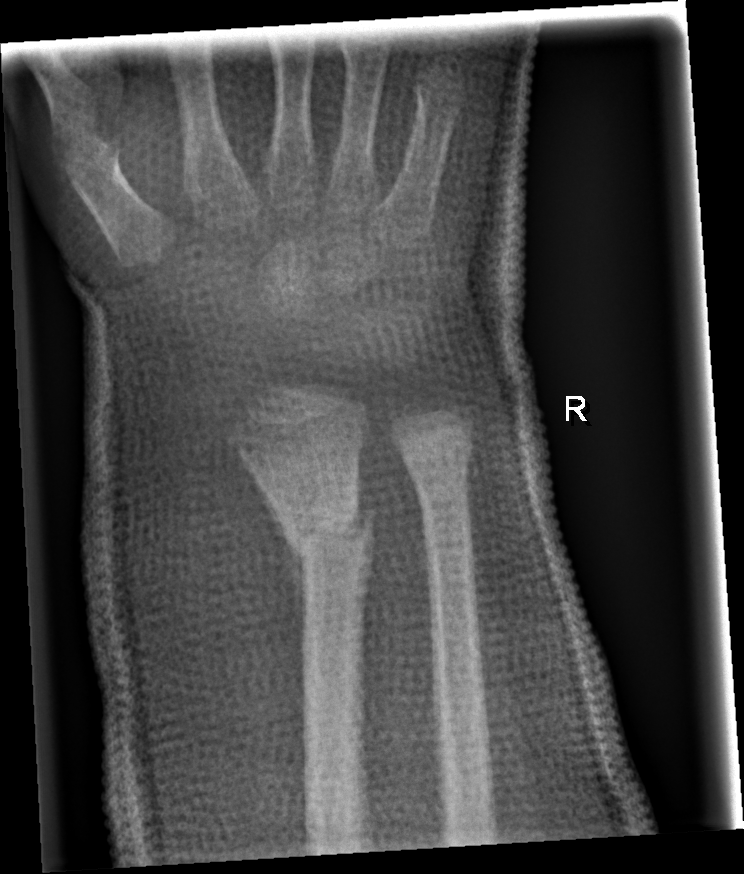 R wrist X-ray | PA/AP | age 6.8 y, boy | cast present | 744 by 874 pixels —
ao: 23r-M/3.1; 23u-M/2.1
fracture: <288,498>-<381,576>